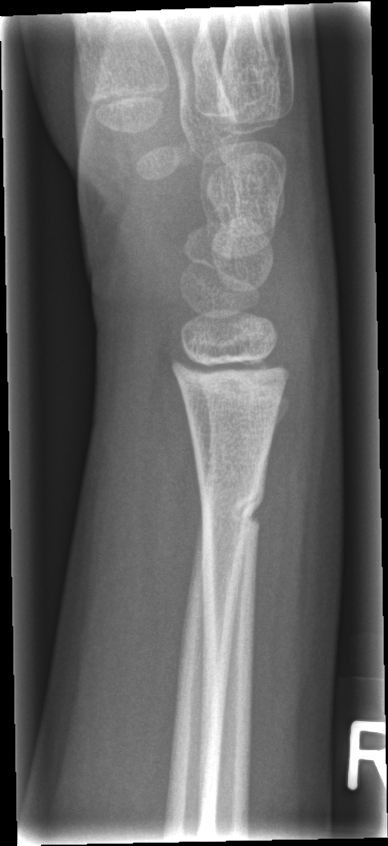 R wrist radiograph · lateral view · age 7.5 y, boy · presentation radiograph · Siemens · image size 388x846
AO/OTA classification: 23r-M/3.1; 23u-M/2.1.
Fx — <192,478>-<271,545>.
Pronator sign — <138,321>-<202,652>.